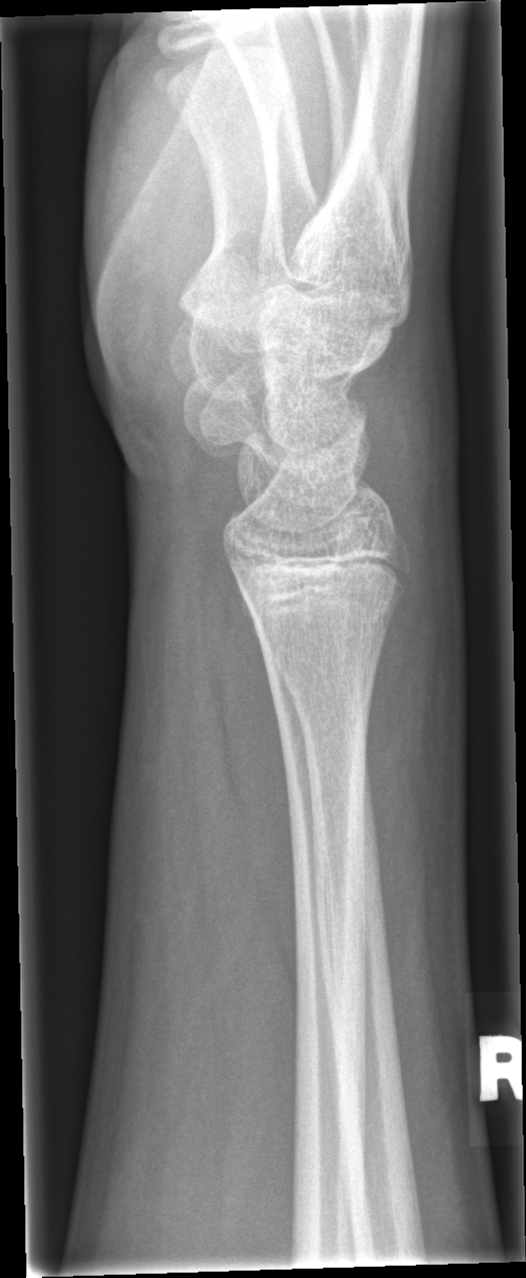
Lat · right wrist pediatric wrist radiograph.
- Fracture: none labeled.
- Soft-tissue swelling identified at (left=359, top=544, right=465, bottom=890).